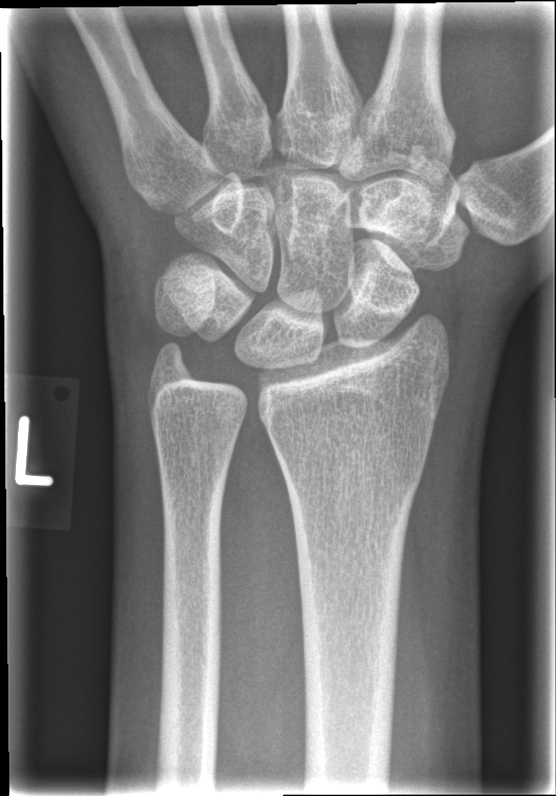
Posteroanterior view · left wrist plain film · pediatric patient (female, age 17.7).
Q: Any fracture seen?
A: No Fx annotated